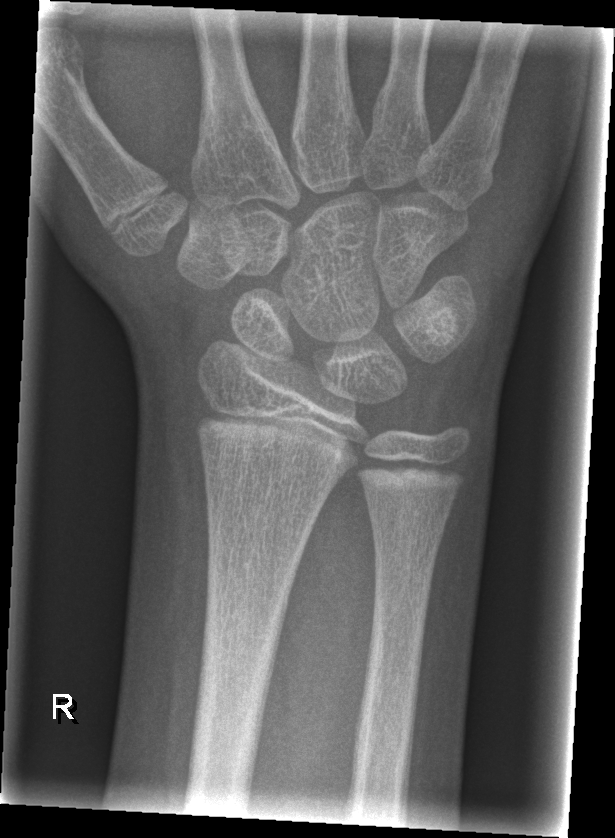 Right plain radiograph of the wrist, posteroanterior, 10.2-year-old boy, 615 x 838 px
bone fracture = none labeled